Right wrist X-ray, lateral, male, 10.7 yo, initial study —
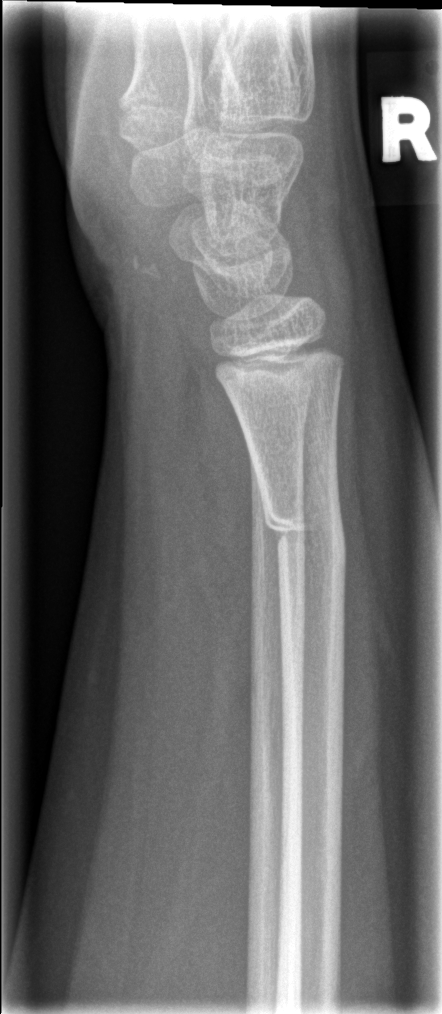 - Bounding boxes in image-pixel xyxy.
- Bone fracture: [259, 484, 349, 584].
- Fracture classified AO/OTA 23r-M/2.1.
- Pronator sign — [162, 326, 260, 703].